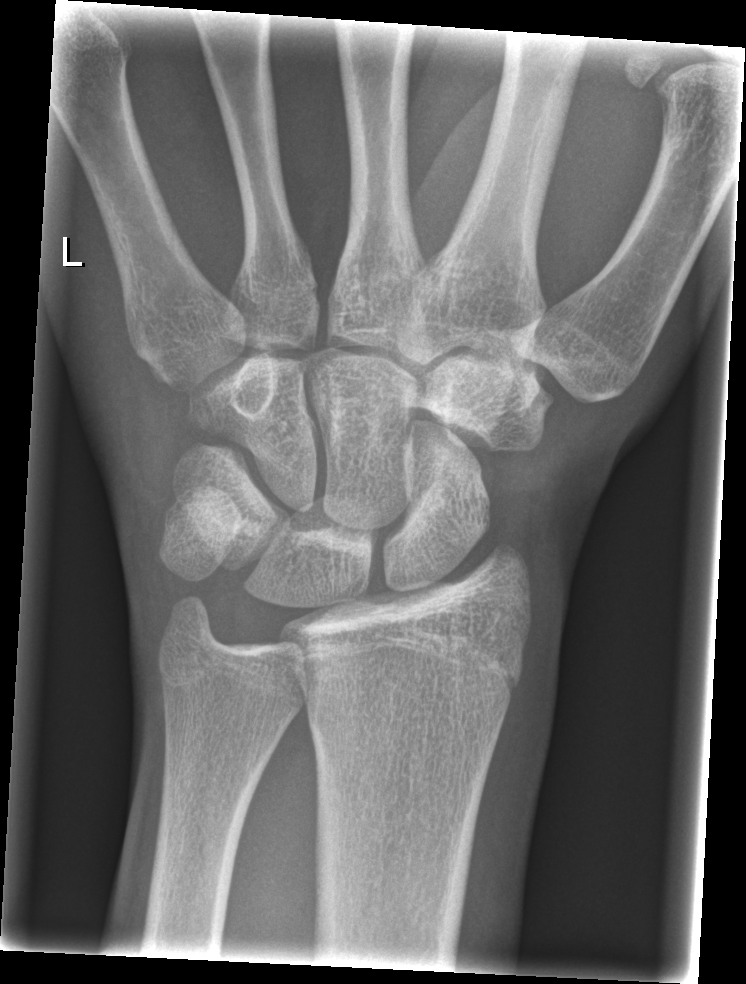 Frontal view · left wrist plain radiograph of the wrist · 17.8y M · 746x984.
* No fracture labeled.